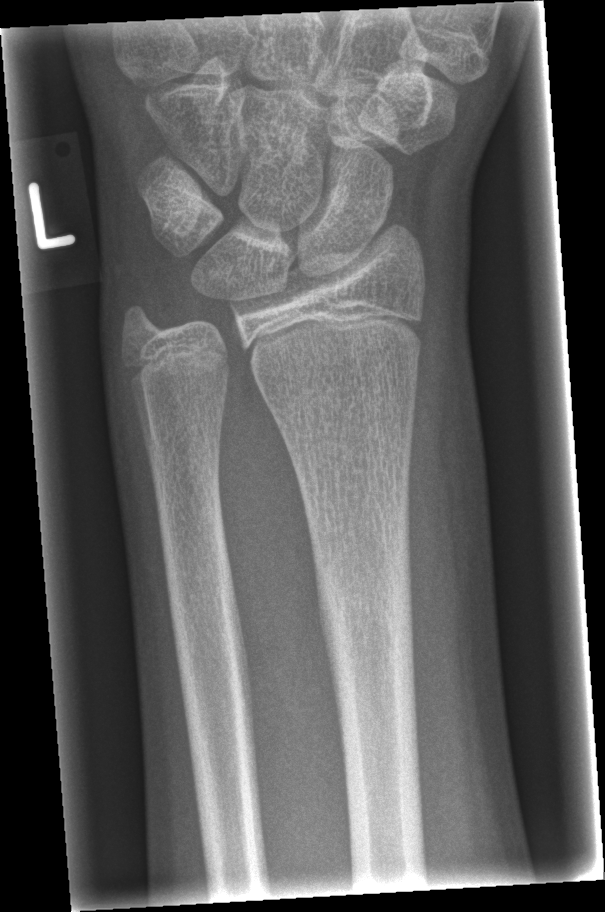
Left wrist pediatric wrist radiograph · posteroanterior · pediatric patient (girl, age 12.4)
- Boxes as x1,y1,x2,y2 (top-left / bottom-right, pixel units).
- One fracture at 318,545,417,664.